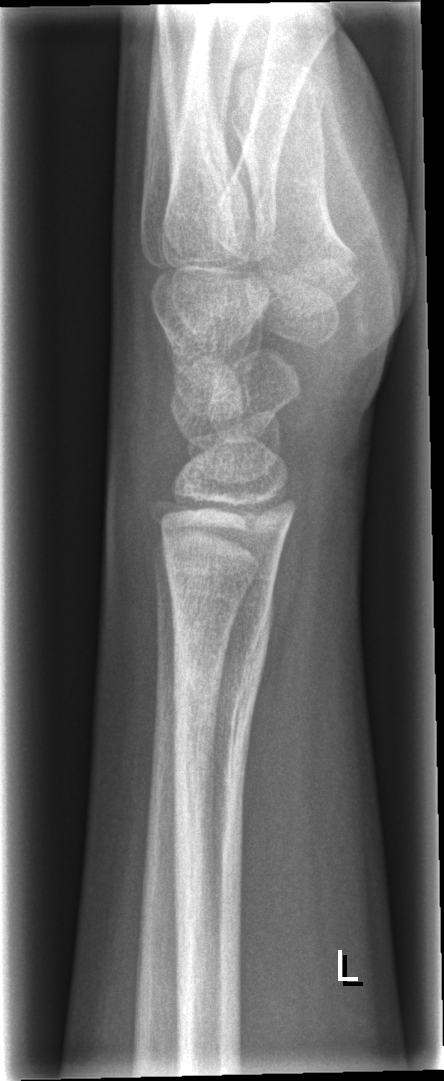 Lat projection | left wrist radiograph.
{
  "fracture": "(167, 593, 277, 825)",
  "ao": "23-M/3.1"
}